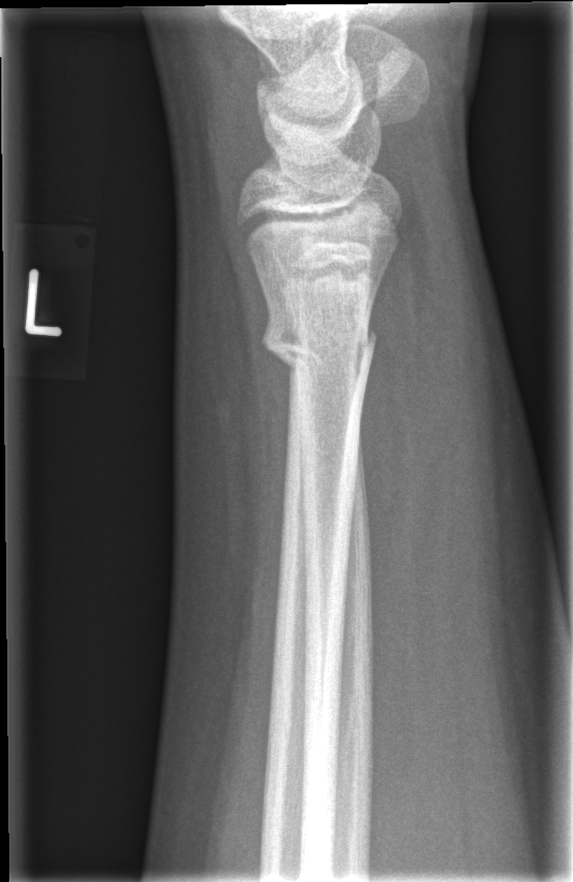
Lateral · L pediatric wrist radiograph.
Bone fracture identified at [258, 313, 383, 377].
AO/OTA classification: 23r-M/3.1; 23u-E/7.
Pronator sign identified at [365, 224, 453, 624].